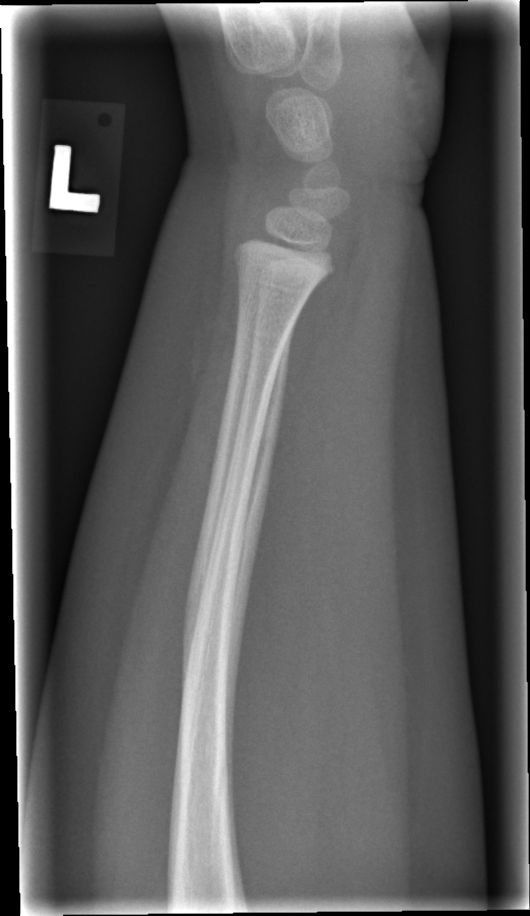
Left wrist X-ray; lateral; female, 3.2 yo
- Fracture: none labeled.